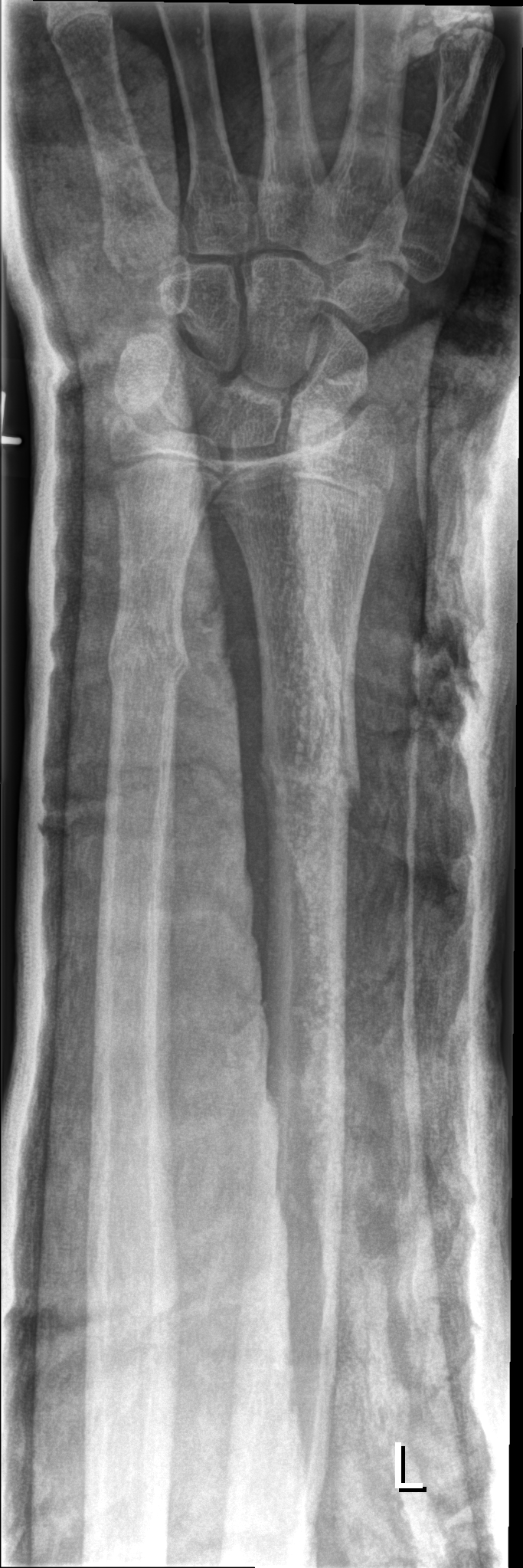

PA | left plain radiograph of the wrist | acquired on Siemens:
Pixel coordinates, top-left origin, xyxy. Two Fx at 253 724 367 818
  103 604 195 696. AO/OTA classification: 22r-D/4.1; 23u-M/2.1.